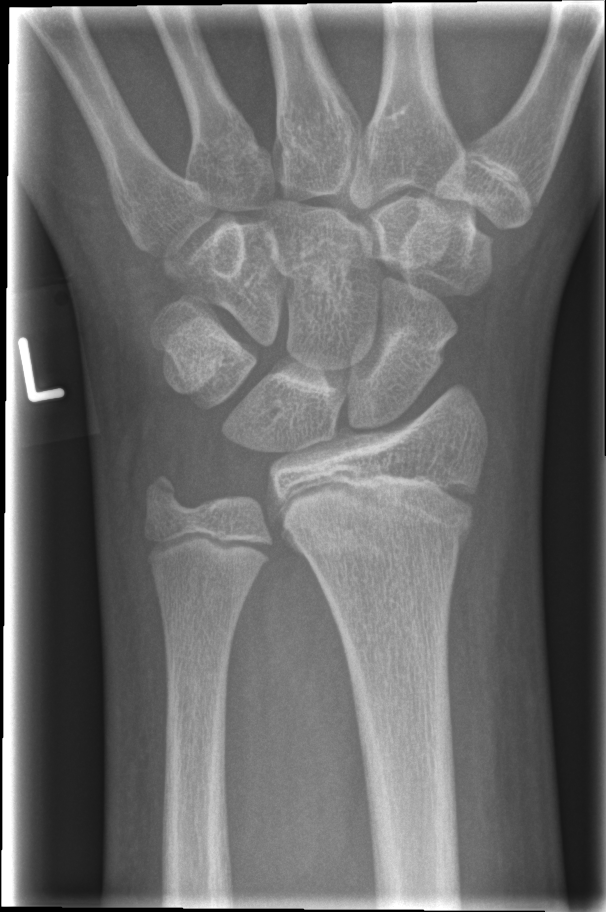

AP view · Lt wrist X-ray · index exam —
FINDINGS — (pixel coordinates, top-left origin, xyxy) Fractures — (273, 453, 477, 575), (137, 464, 189, 526). Fracture classified AO/OTA 23r-E/2.1; 23u-E/7.